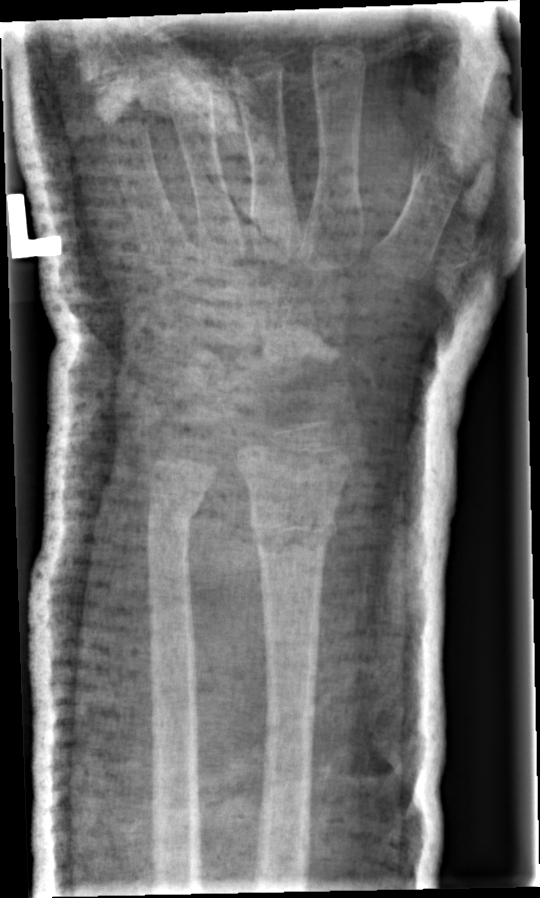
PA/AP view · L plain radiograph of the wrist · 3.8-year-old girl · follow-up · imaged through cast · 540 x 898 px —
• Bounding boxes in image-pixel xyxy.
• AO/OTA classification: 23-M/3.1.
• Fracture identified at 247 508 343 560 | 140 490 205 536.
• Periosteal reaction identified at 144 499 149 530.